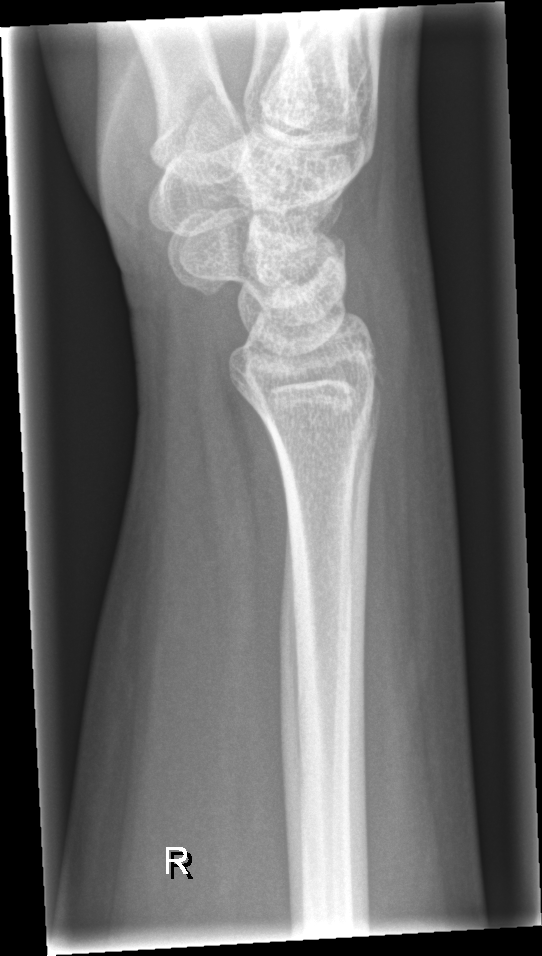

Right wrist pediatric wrist radiograph, lat projection, index exam —
  fracture: none labeled